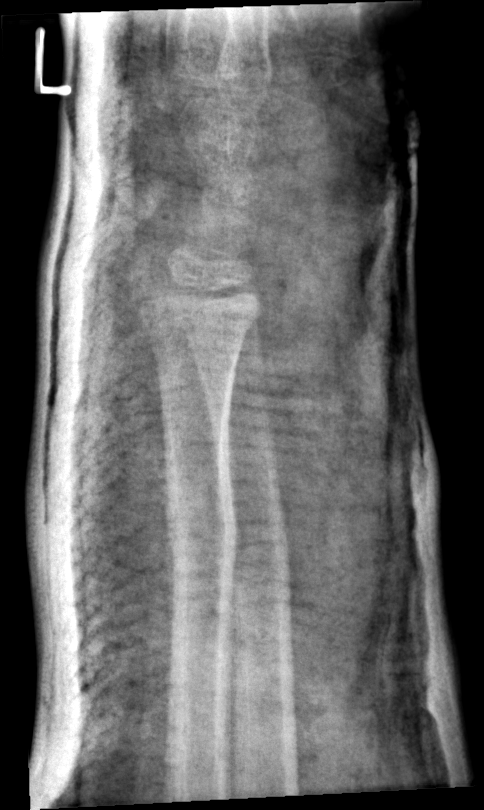

Lt plain radiograph of the wrist; lat; age 5.6 y, girl; follow-up study; cast in situ —
Fracture: (left=161, top=519, right=243, bottom=566). AO/OTA classification: 23-M/2.1.